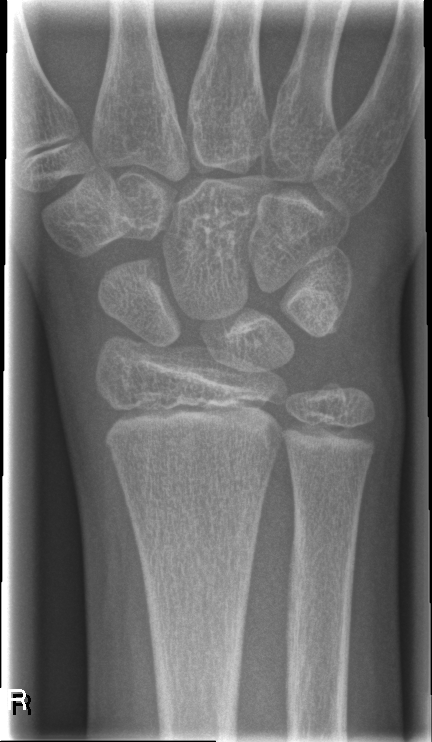 R wrist XR · PA view · 10.1-year-old female · 432 by 742 pixels:
FINDINGS — No Fx annotated.